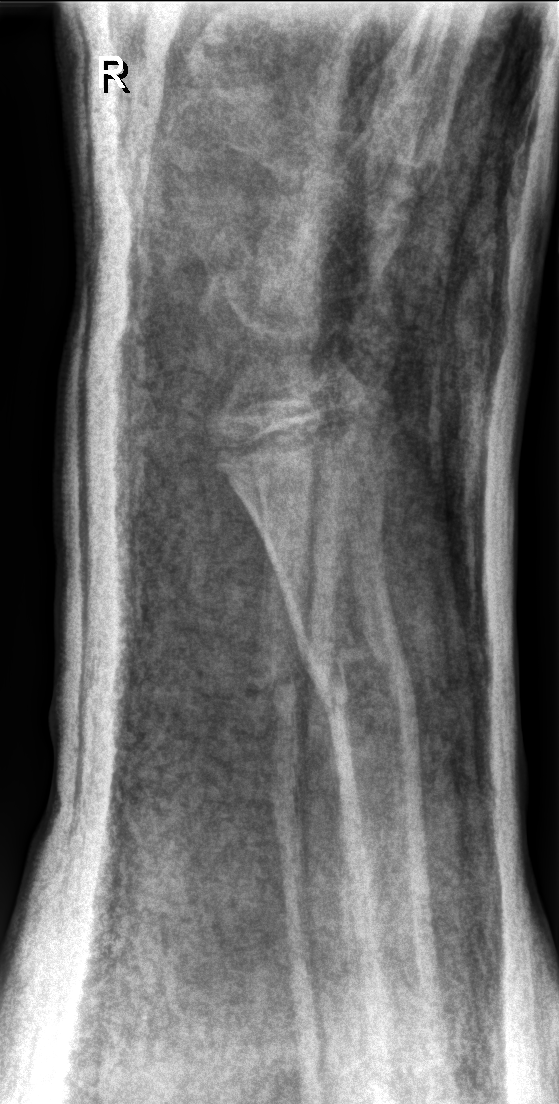

Lateral; Rt plain radiograph of the wrist; 12.4y M; follow-up; cast in situ:
fracture: 1 @ 295,637,421,732